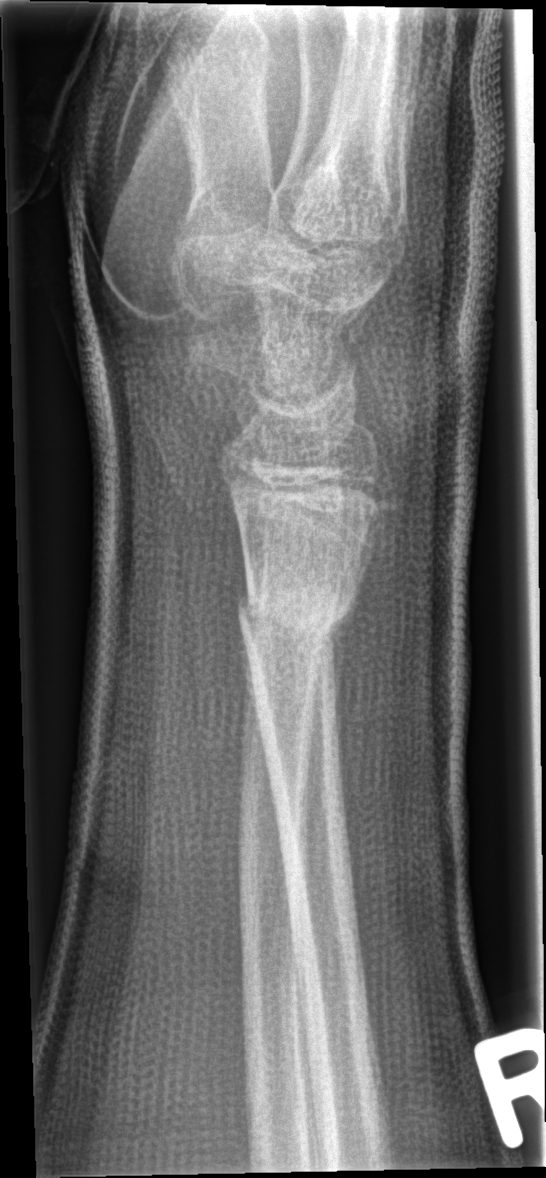

Rt plain radiograph of the wrist · lat projection · in cast · image size 546x1178
• Pixel coordinates, top-left origin, xyxy.
• Fx: (left=229, top=572, right=362, bottom=657).